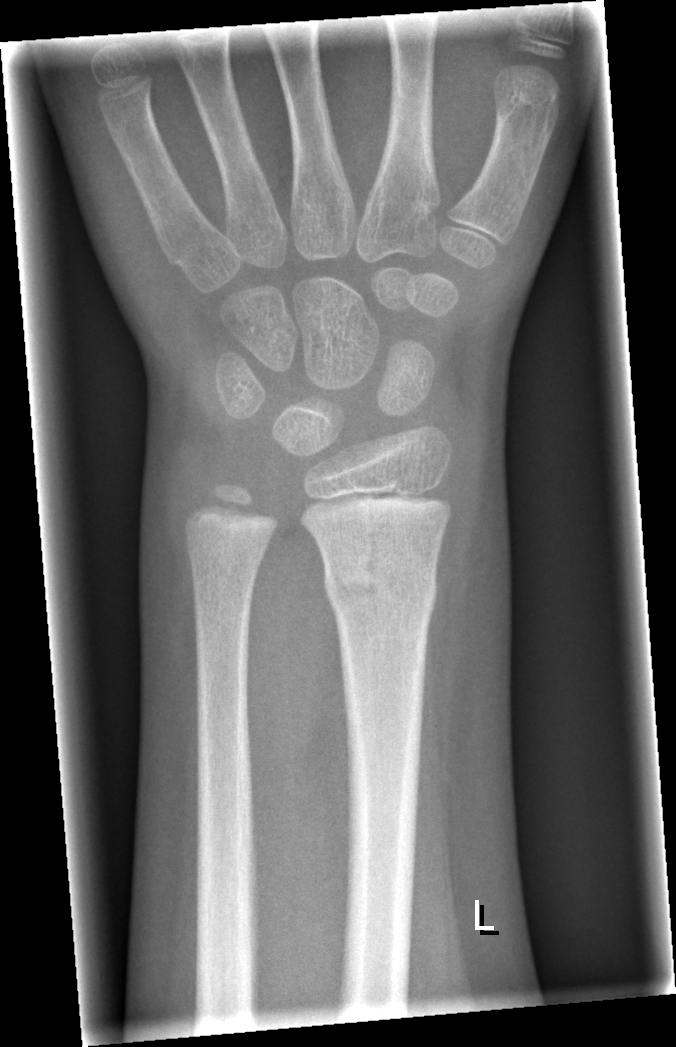
Lt wrist X-ray · frontal —
(coordinates are [x1, y1, x2, y2] in image pixels)
Fx: [x1=319, y1=544, x2=441, y2=616]
AO/OTA: 23-M/2.1